Right wrist XR · posteroanterior projection · age 13.5 y, female.

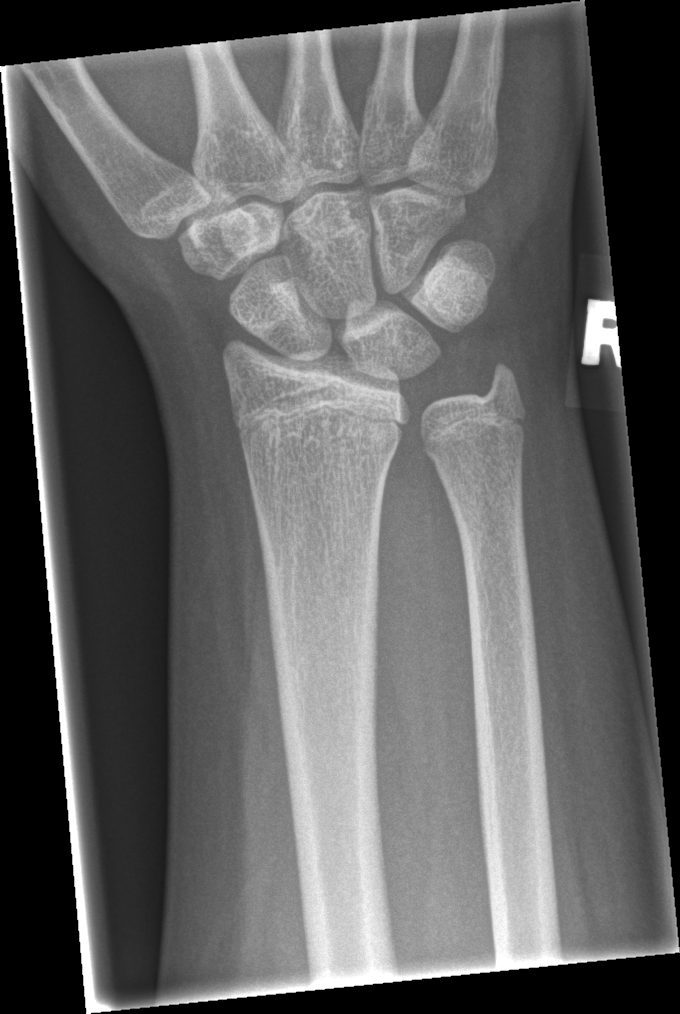 FINDINGS: No fracture annotation.